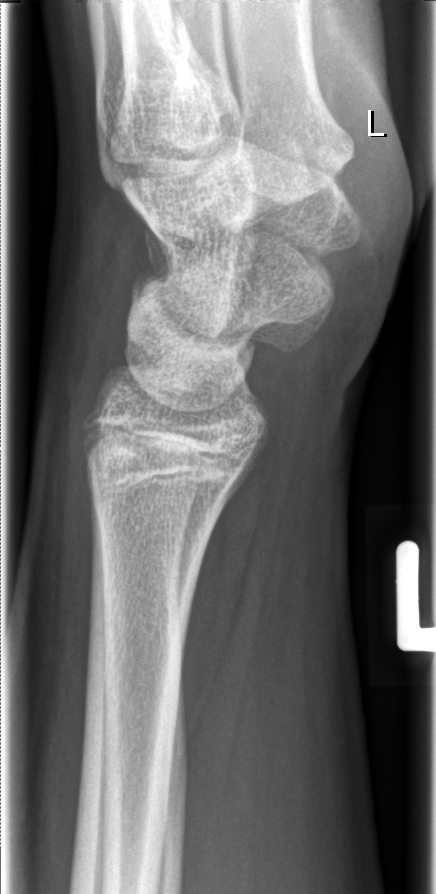
Left wrist plain radiograph of the wrist; lat; follow-up; image 62.8 mm wide
No fracture annotation.